Lt plain radiograph of the wrist, posteroanterior projection, pediatric patient (girl, age 11.1), image width 83.5 mm —

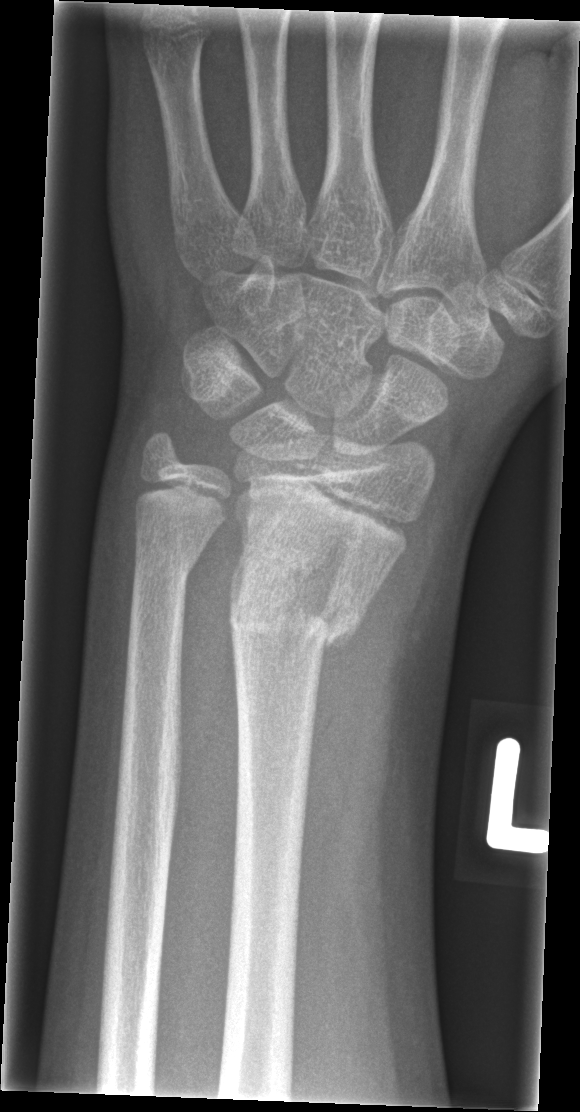
AO/OTA classification: 23r-M/3.1; 23u-M/2.1. Bone fractures — (225, 570, 357, 665); (131, 548, 198, 596).